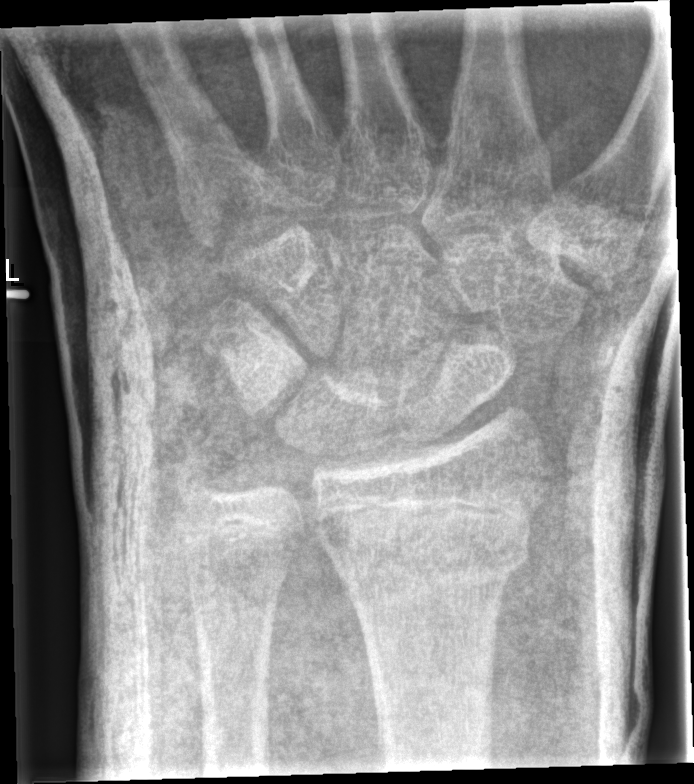

PA/AP; left wrist X-ray
Q: What is the AO/OTA classification?
A: AO code 23r-M/3.1; 23u-E/7
Q: Is there a fracture?
A: One bone fracture at (320, 533, 532, 583)